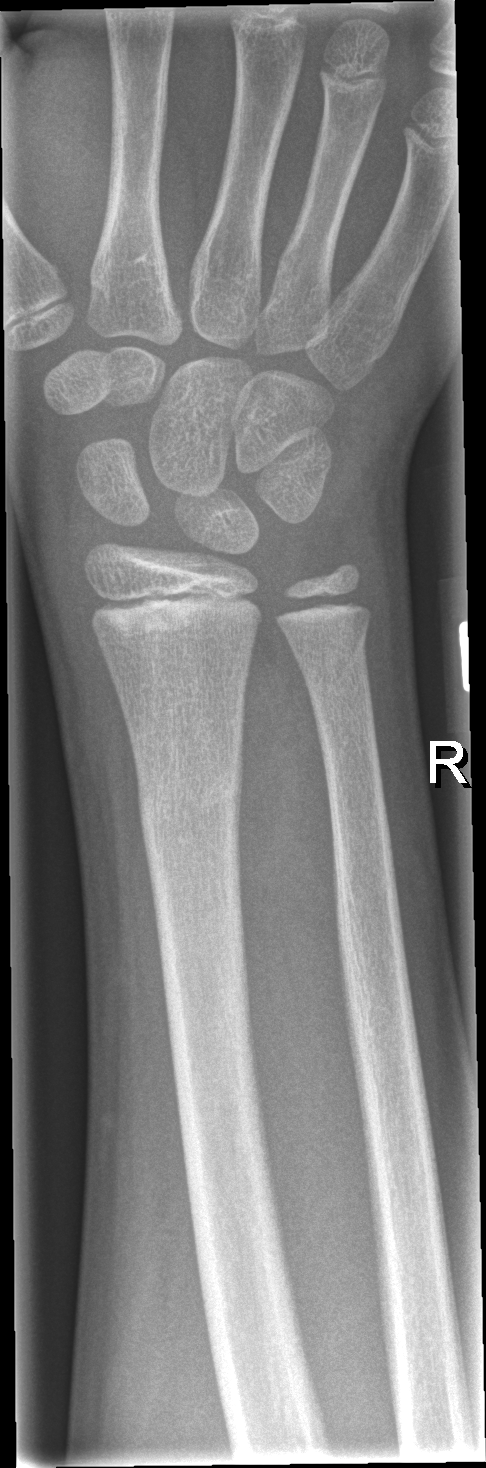
R pediatric wrist radiograph; PA/AP; 10.7-year-old boy; 486 by 1468 pixels —
Fracture identified at [x1=134, y1=759, x2=247, y2=848]; [x1=296, y1=618, x2=375, y2=702]. AO/OTA classification: 23-M/2.1.